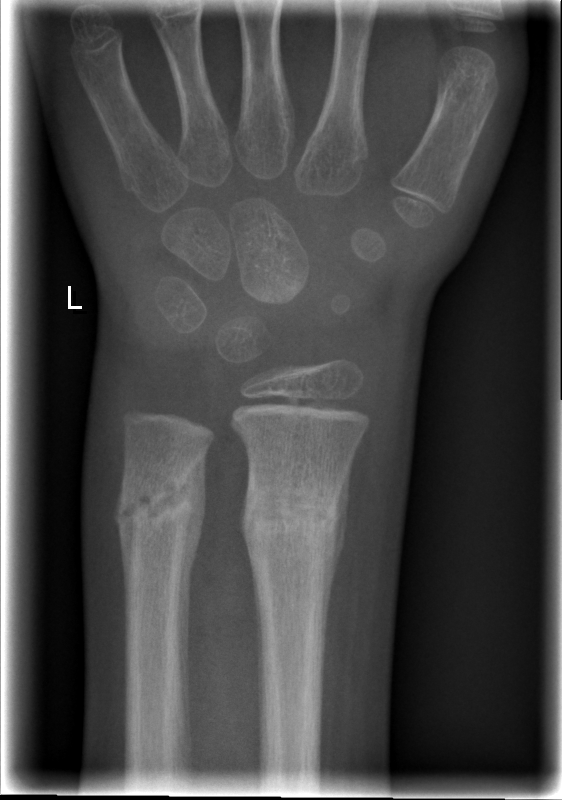

PA/AP view; left wrist radiograph; 6.3y M; Siemens.
Q: Any periosteal thickening?
A: Periosteal new bone: bbox(175, 445, 209, 746), bbox(320, 448, 355, 671)
Q: Is there a fracture?
A: Fractures — bbox(240, 478, 344, 540) bbox(116, 473, 197, 531)